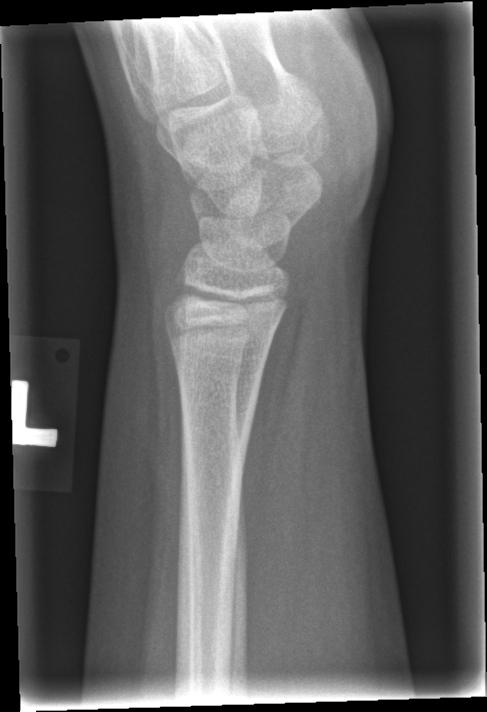
Left pediatric wrist radiograph · lateral projection.
Findings: No fracture bounding box.